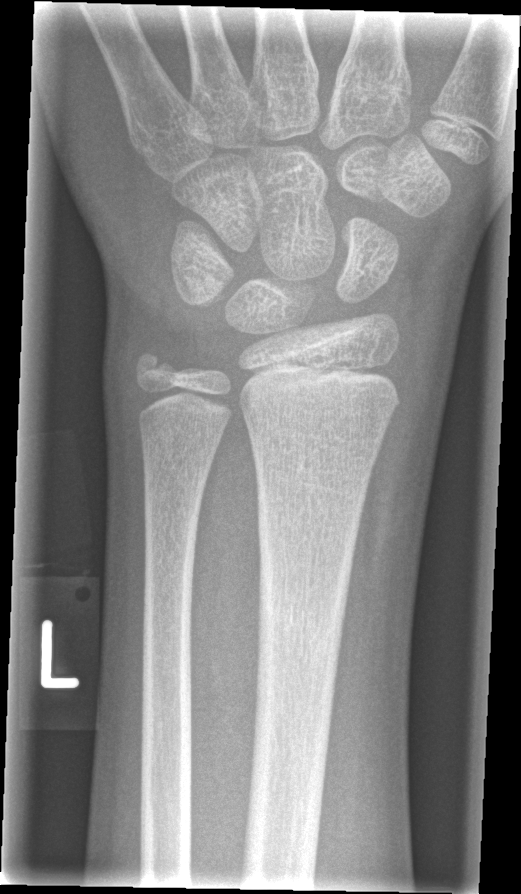

AP view, left wrist X-ray, pediatric patient (male, age 11), image width 75.0 mm —
(pixel coordinates, top-left origin, xyxy)
Q: AO code?
A: AO code 23u-E/7
Q: Fracture present?
A: Fracture: [x1=130, y1=341, x2=183, y2=387]